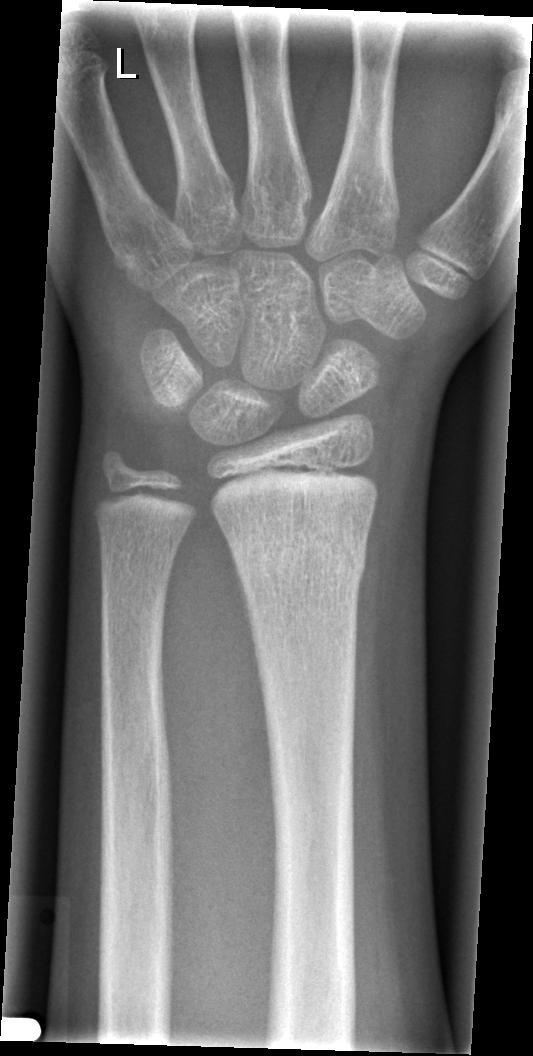
AP view; left wrist plain film; image size 533x1056.
{"fracture": "227 523 370 589"}